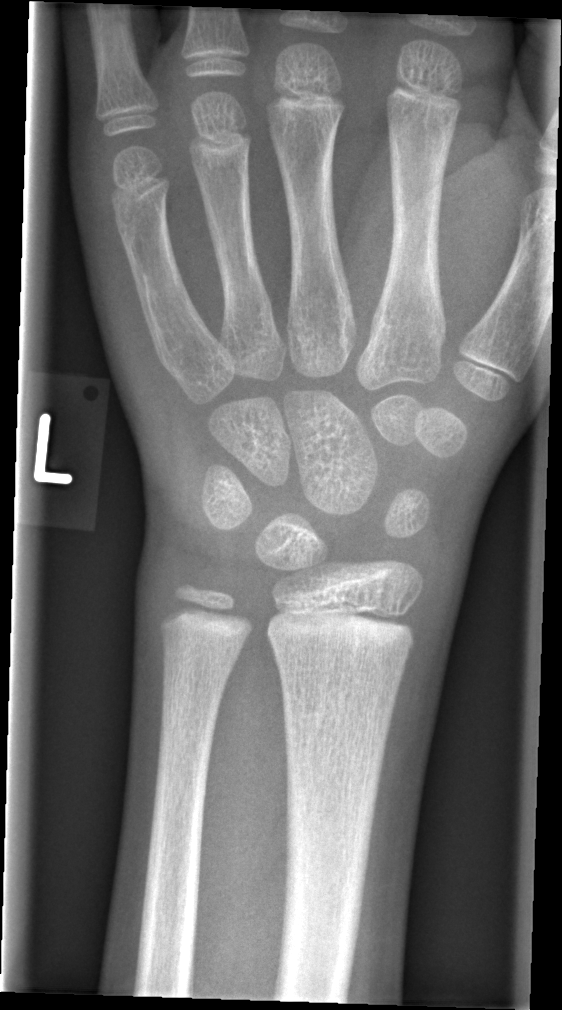
L wrist plain film | AP view | 7.8-year-old male:
No fracture bounding box.